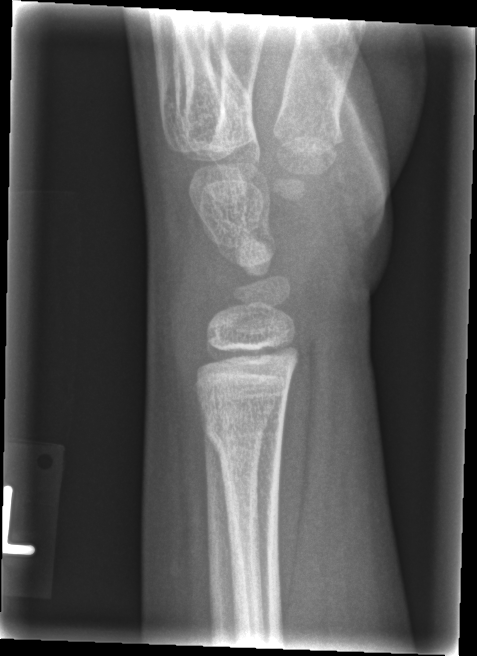

Left wrist plain radiograph of the wrist · lat view · acquired on Siemens:
(boxes as x1,y1,x2,y2 (top-left / bottom-right, pixel units))
AO classification: 23r-M/2.1
bone fracture: 1 @ (199, 411, 287, 458)